Lateral projection, Lt wrist X-ray, age 10.8 y, male, in cast —

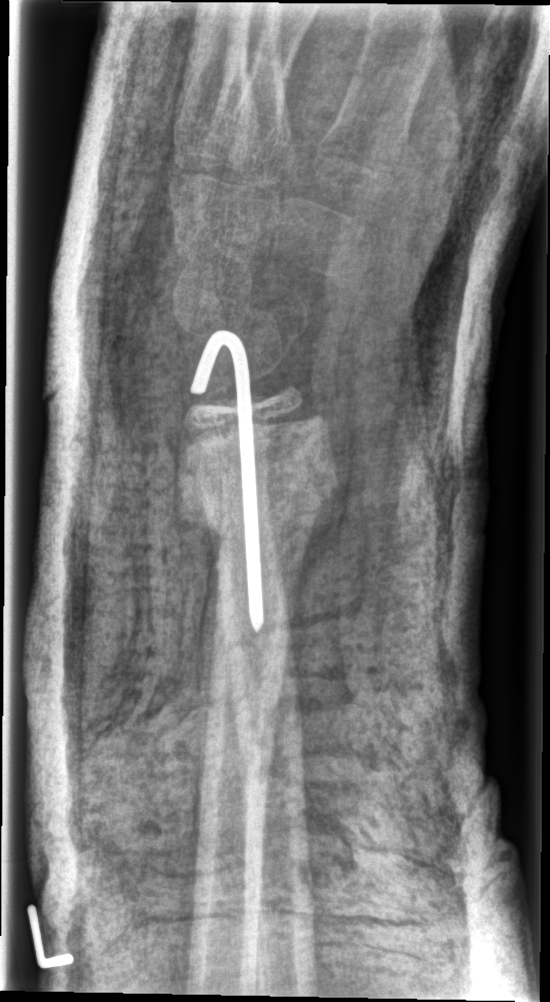 One fracture at <175,417>-<345,551>.
Metal: <188,327>-<266,634>.